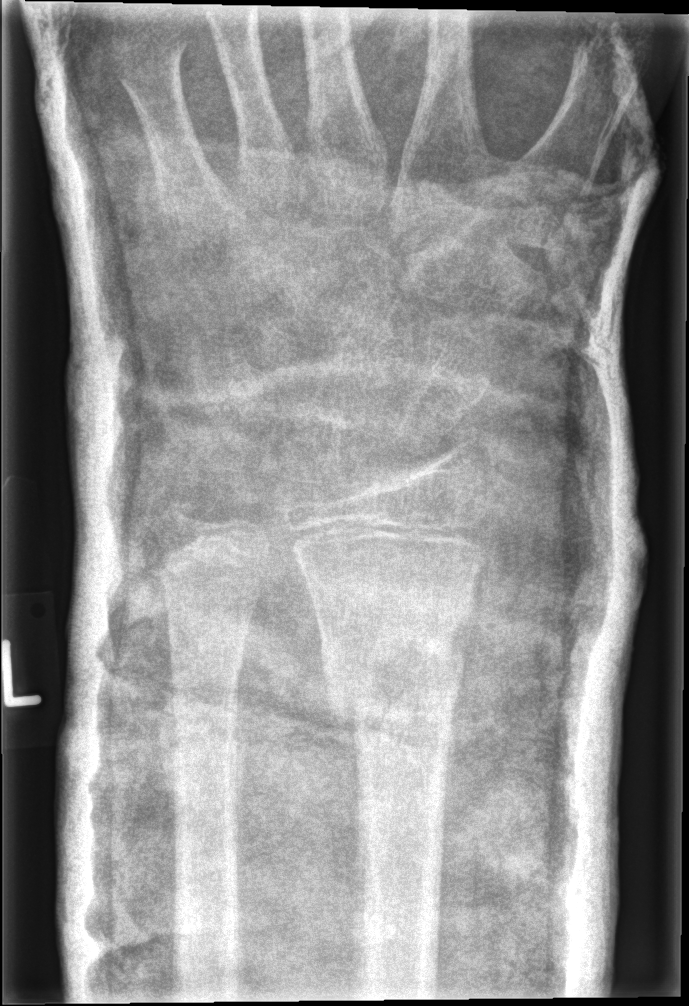

PA/AP view; left wrist pediatric wrist radiograph; 11.5y M; cast in situ; detector: Siemens:
bone fracture = 2 @ <320,649>-<469,757>; <155,670>-<254,773>